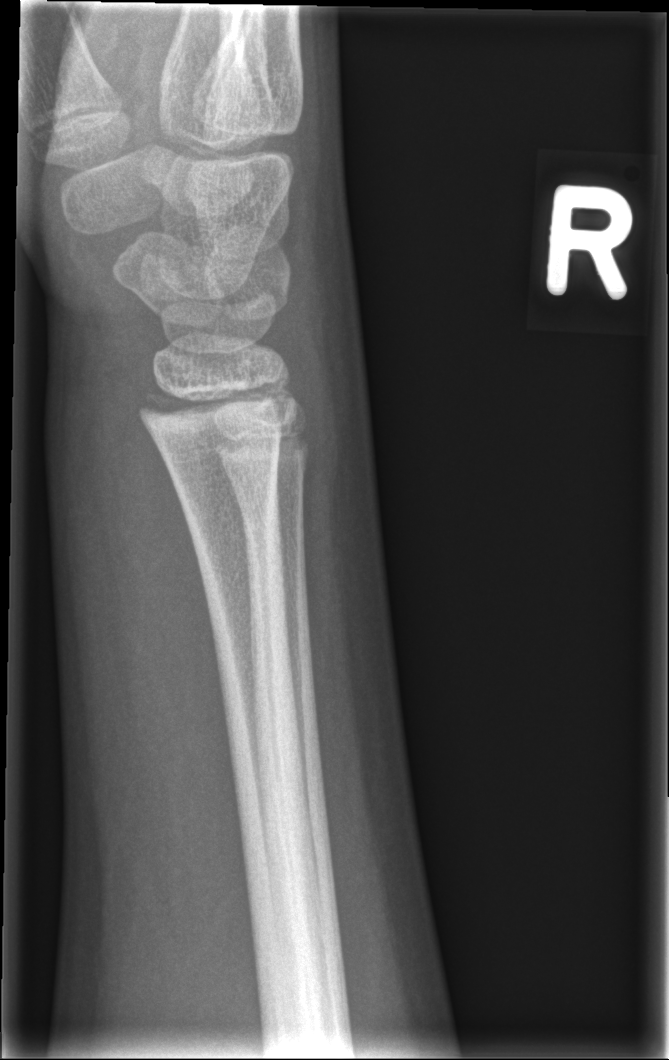
Lat | right wrist X-ray | 11.8y M | detector: Siemens
Findings: Pronator sign identified at 114,331,249,845. Bone fracture identified at 134,372,295,435.